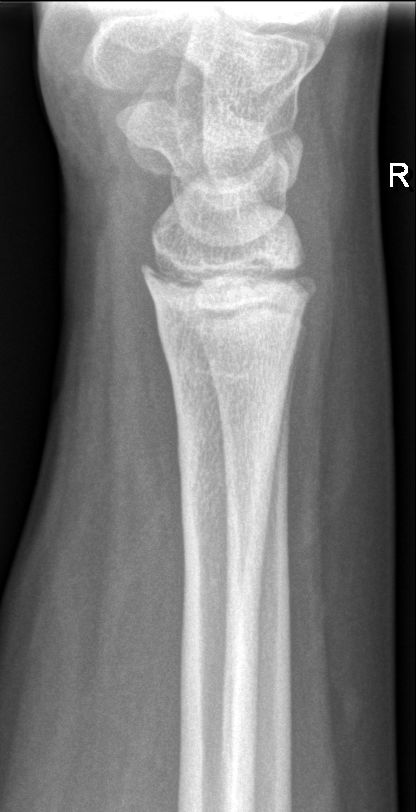
R plain radiograph of the wrist | lateral projection | 11.5-year-old boy —
{"fracture": "1 @ 136 247 318 341", "ao": "23r-E/2.1; 23u-E/7"}